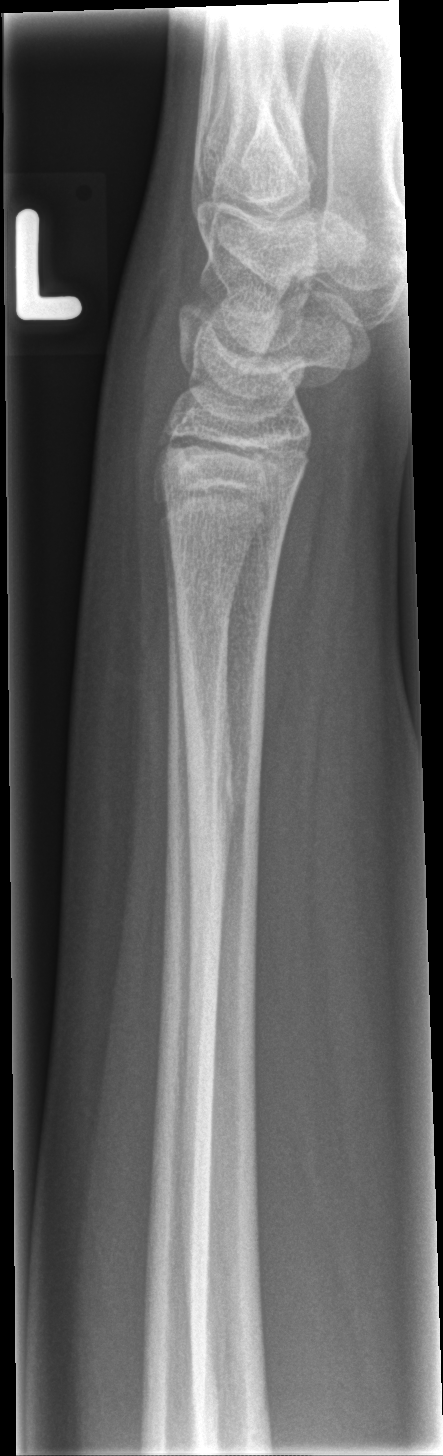

Lat projection | L wrist radiograph.
{"fracture": "none labeled"}